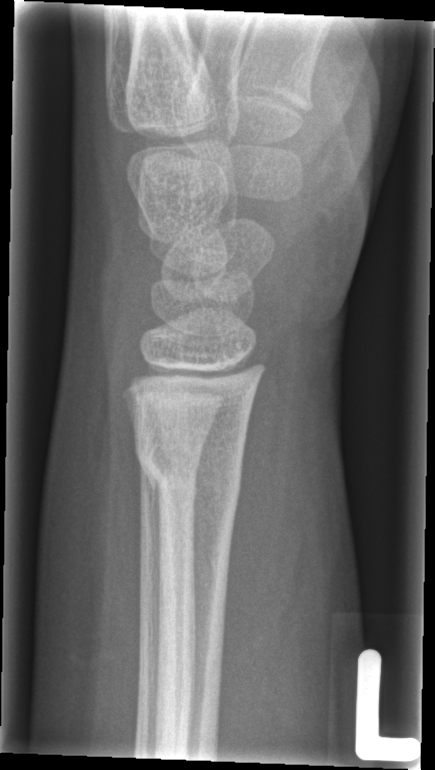

Lat projection · Lt wrist plain film · presentation radiograph:
AO classification: 23r-M/2.1
Bone fracture: bbox(130, 424, 244, 509)